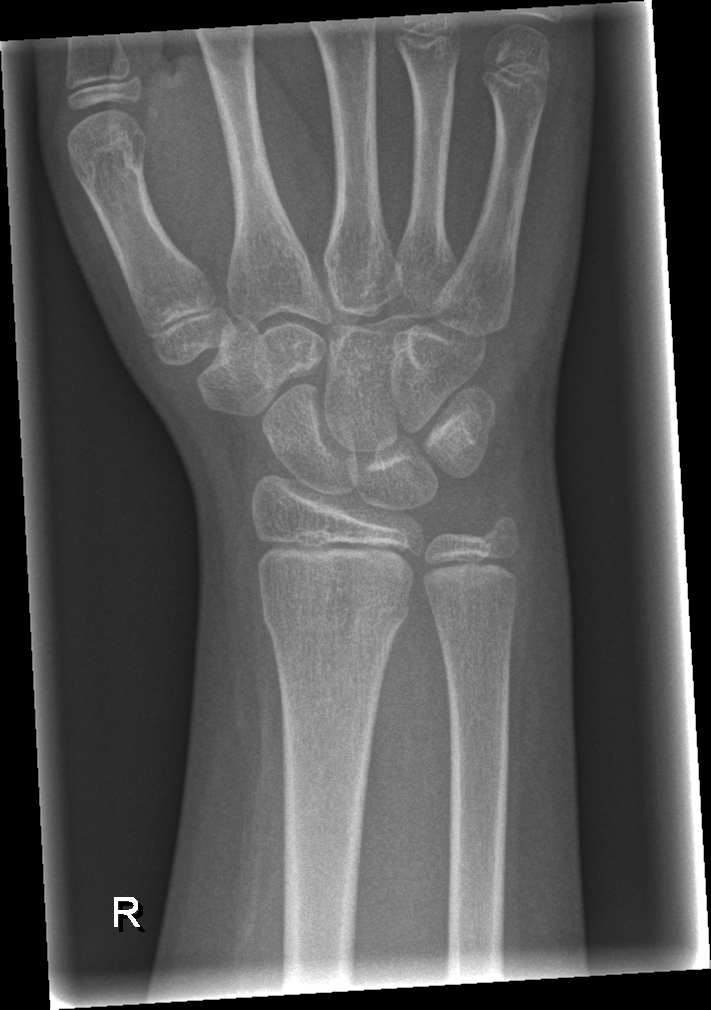
R wrist plain film | posteroanterior | Siemens
fracture = 2 @ (left=254, top=571, right=418, bottom=647), (left=479, top=507, right=526, bottom=555)
AO code = 23r-M/3.1; 23u-E/7